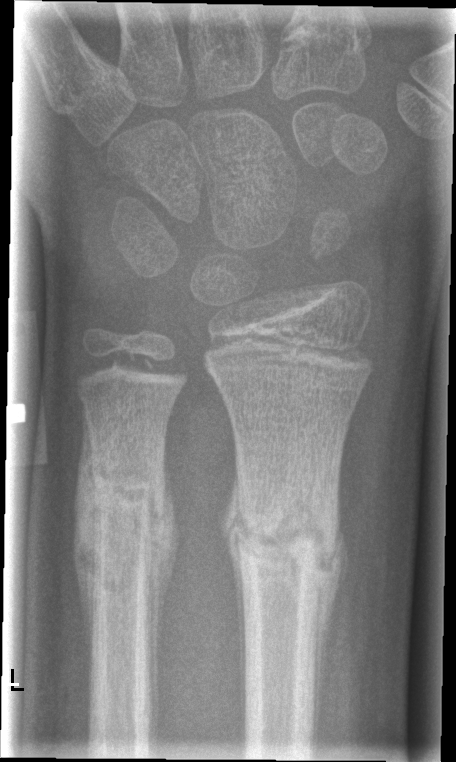
PA/AP view, Lt pediatric wrist radiograph, age 10.8 y, boy, follow-up study
FINDINGS: AO/OTA classification: 23-M/3.1. Osteopenic. Fracture identified at <231,486>-<336,585>, <84,454>-<165,572>. Periosteal thickening: <147,432>-<179,755>; <313,496>-<349,751>; <219,453>-<248,755>; <74,403>-<99,685>.